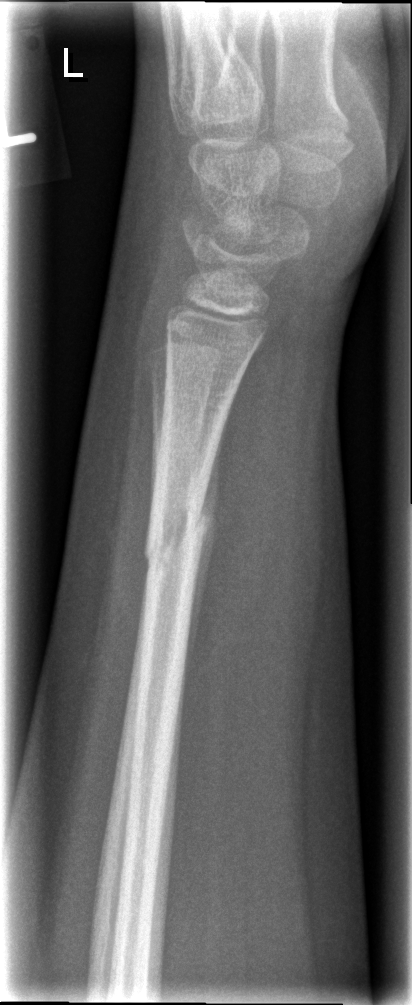 Left wrist plain film; lat view; follow-up study; image size 412x1005
- Coordinates are [x1, y1, x2, y2] in image pixels.
- Periosteal new bone — [x1=183, y1=397, x2=235, y2=696].
- Osteopenic.
- Fracture classified AO/OTA 23r-M/3.1; 23u-M/2.1.
- Bone fracture identified at [x1=141, y1=491, x2=210, y2=577].